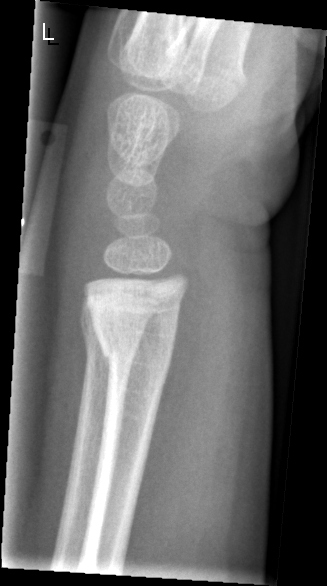

Lat view | L pediatric wrist radiograph | female, 3.7 yo | 327 by 586 pixels.
{
  "fracture": "[x1=76, y1=311, x2=148, y2=366]; [x1=99, y1=332, x2=178, y2=378]"
}